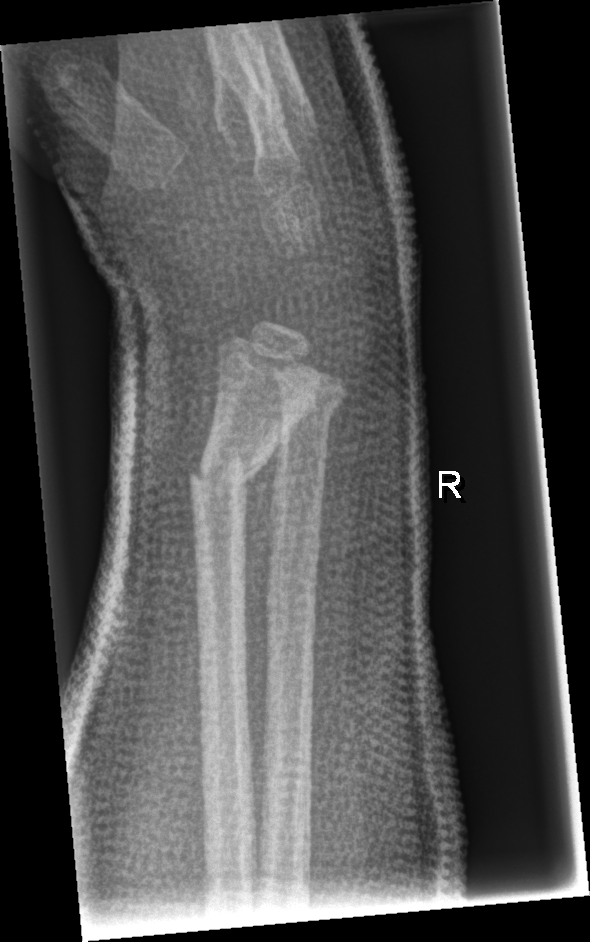 Rt wrist X-ray, lat view, 6.8y M, cast present, 590 by 942 pixels —
AO/OTA = 23r-M/3.1; 23u-M/2.1
fracture = 2 @ 183,442,271,512
  274,385,347,432